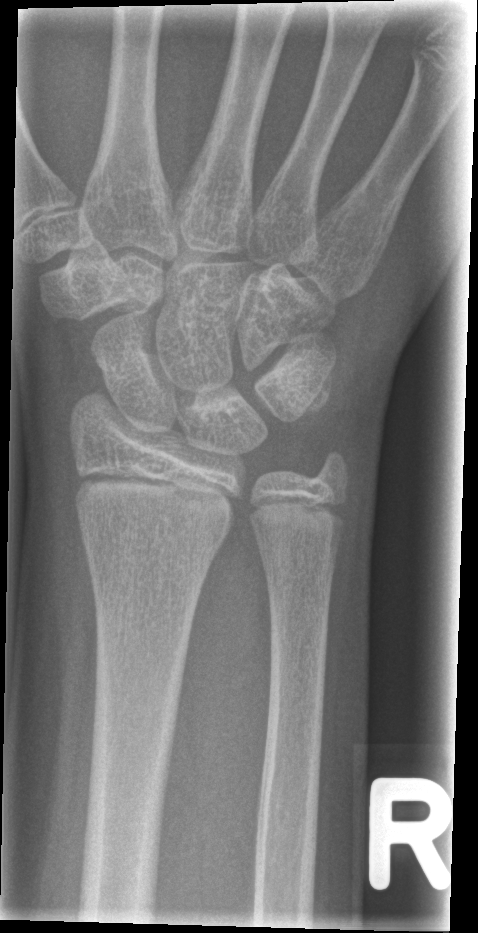
Frontal view · R pediatric wrist radiograph · Siemens:
fracture: none labeled